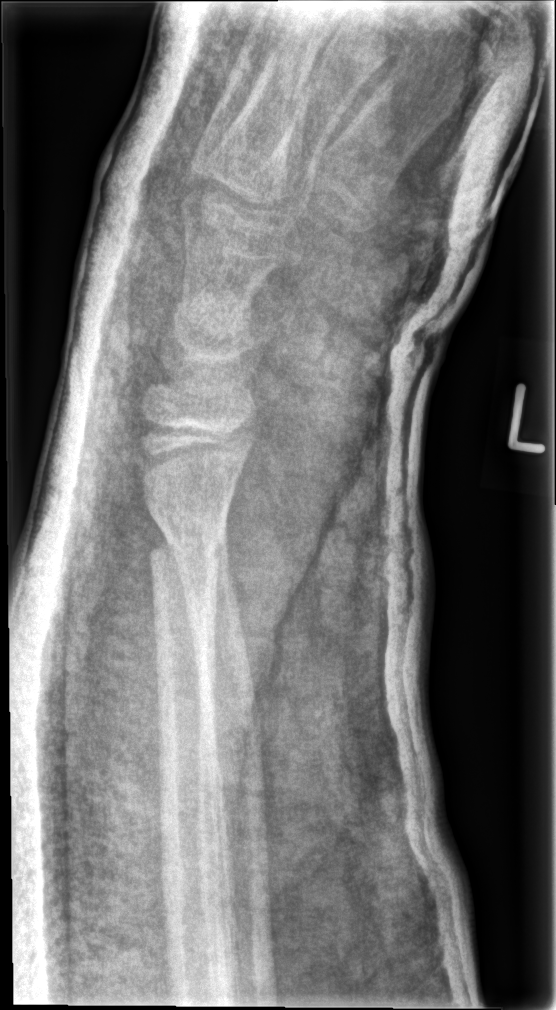

Left wrist X-ray; lat; subsequent exam:
{
  "ao": "23r-M/3.1; 23u-M/2.1",
  "fracture": "146 527 233 588"
}